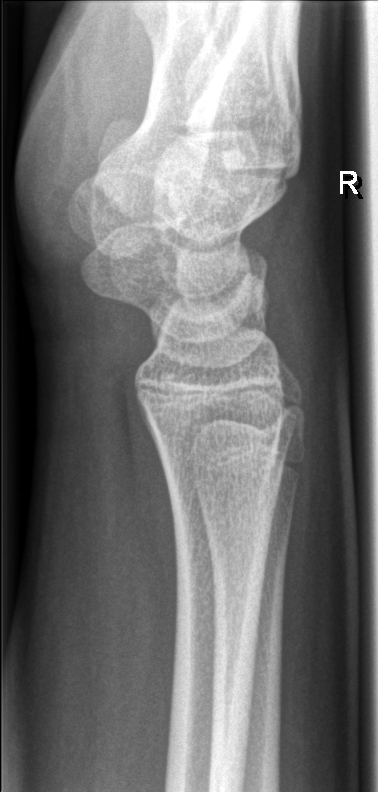 Lat, right wrist plain film, 13.6-year-old female.
Findings: Fracture: none labeled.